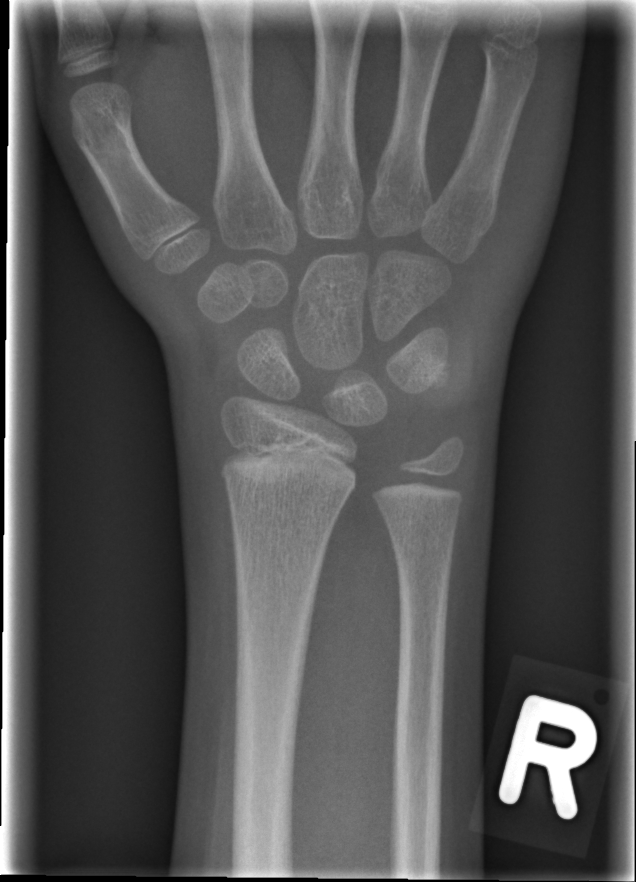 Right wrist plain film, PA/AP view, female, 7.7 yo, index exam, acquired on Siemens, 636 by 882 pixels.
Findings: No fracture labeled.